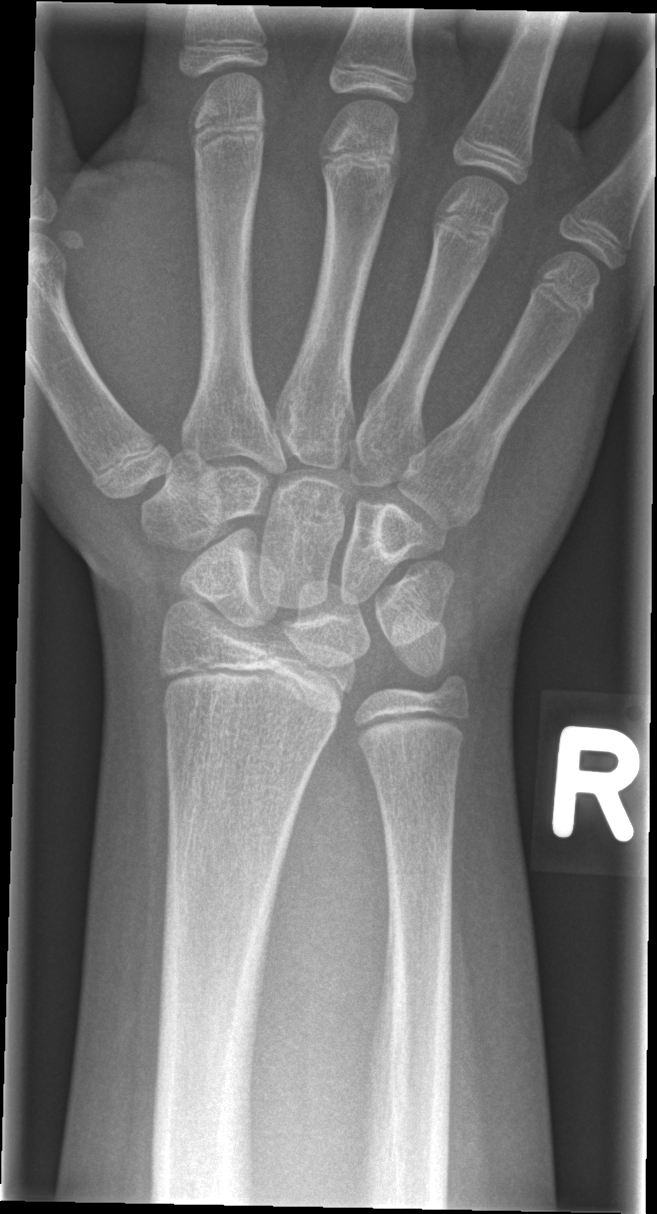 Posteroanterior · R pediatric wrist radiograph · female, 11.7 yo.
Fracture: none labeled